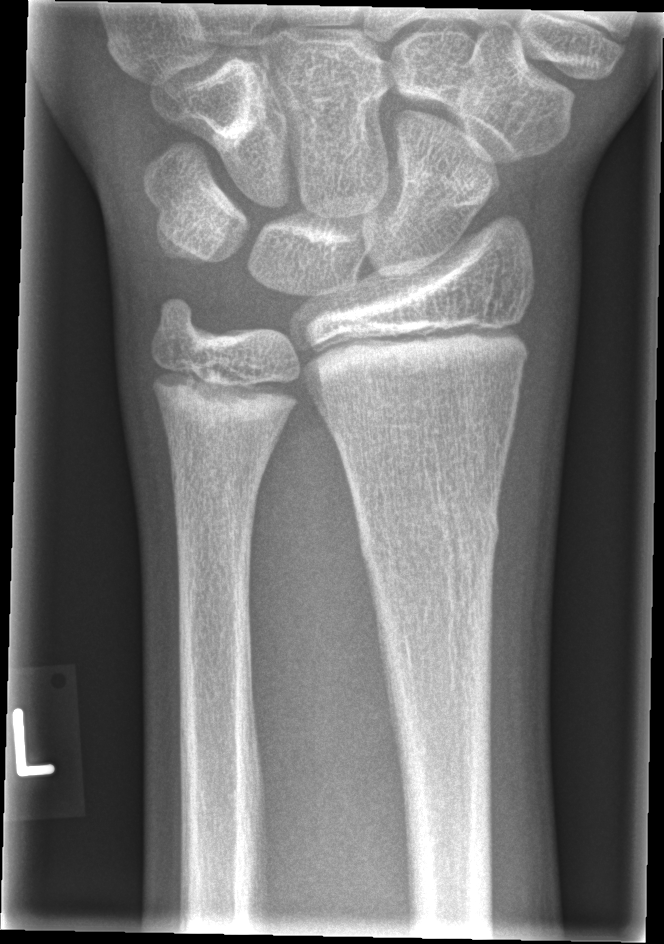 PA/AP view, left plain radiograph of the wrist, age 13.5 y, male, detector: Siemens
FINDINGS — Bone fracture — [x1=352, y1=505, x2=507, y2=570]. AO/OTA classification: 23r-M/2.1.